PA; left wrist radiograph; age 10.3 y, boy.

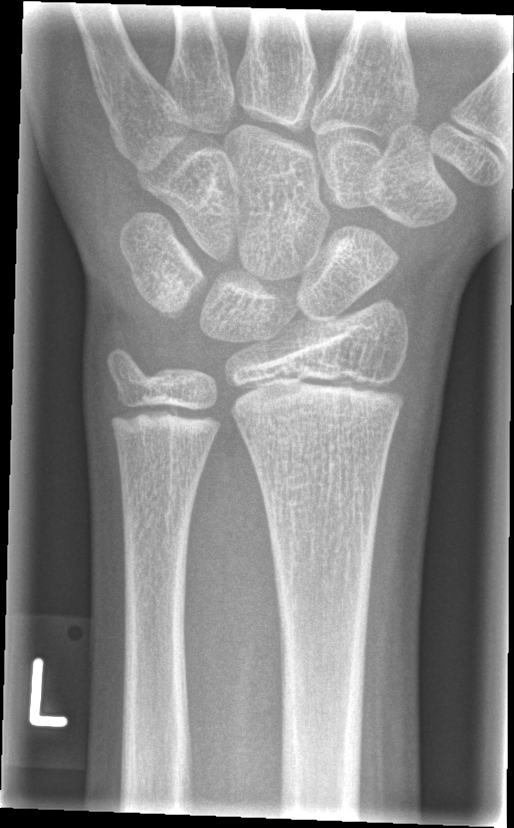
Fx: none labeled